Left plain radiograph of the wrist · posteroanterior · cast present 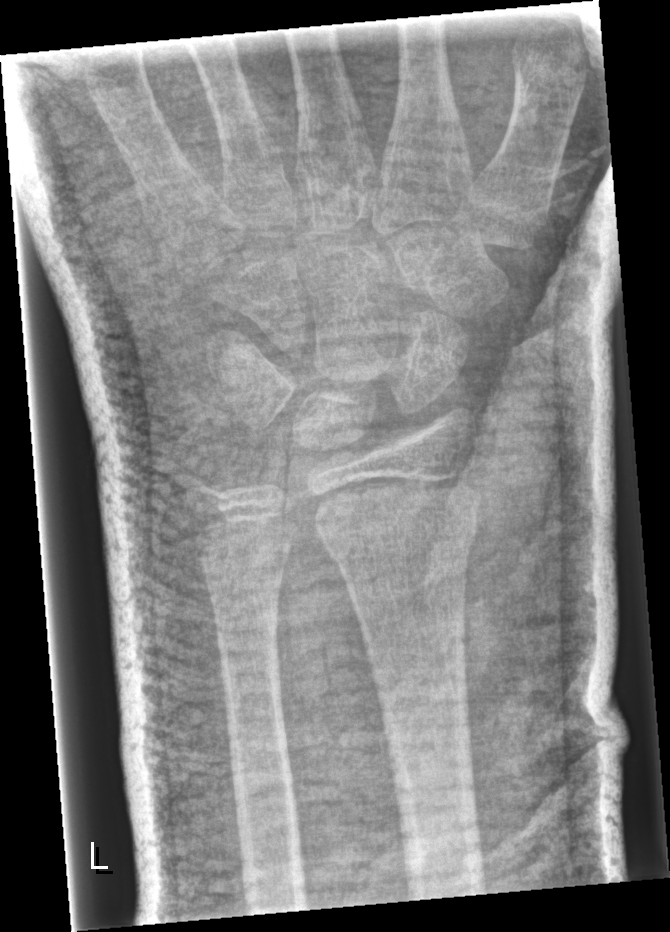
AO/OTA classification: 23r-E/2.1; 23u-M/2.1. One bone fracture at [x1=313, y1=482, x2=485, y2=563].